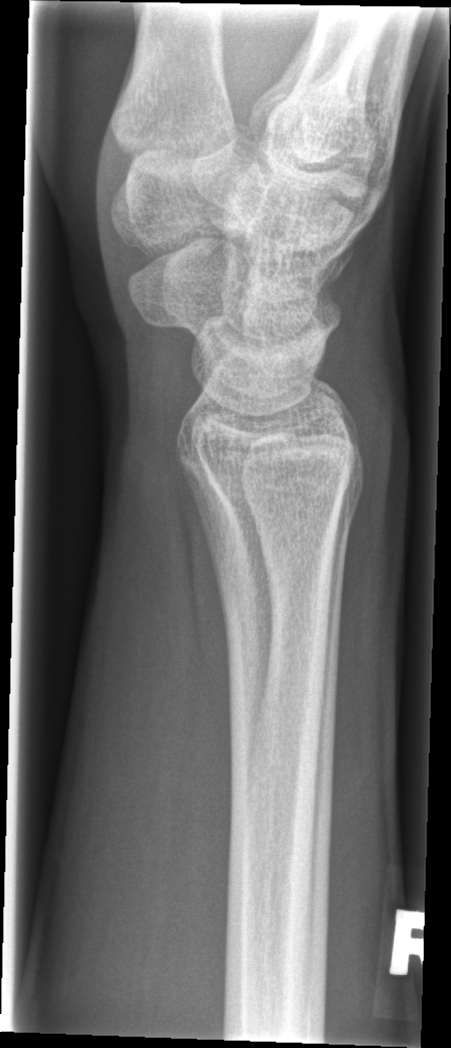
Right wrist plain radiograph of the wrist | lateral view.
• No fracture bounding box.